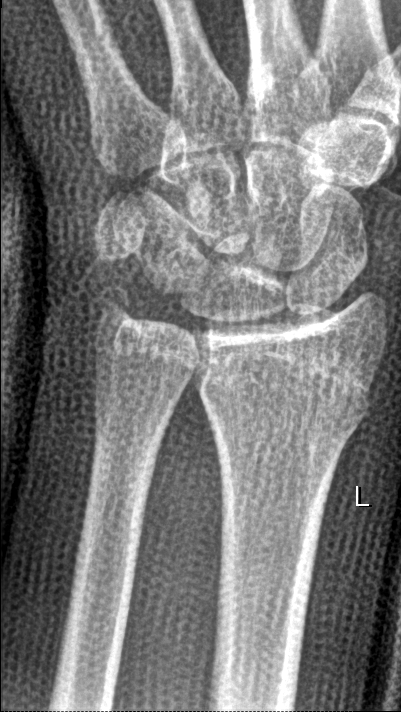
Left wrist X-ray, AP projection, cast in situ —
AO/OTA = 23r-M/2.1; 23u-E/7
fracture = (left=89, top=278, right=147, bottom=341)